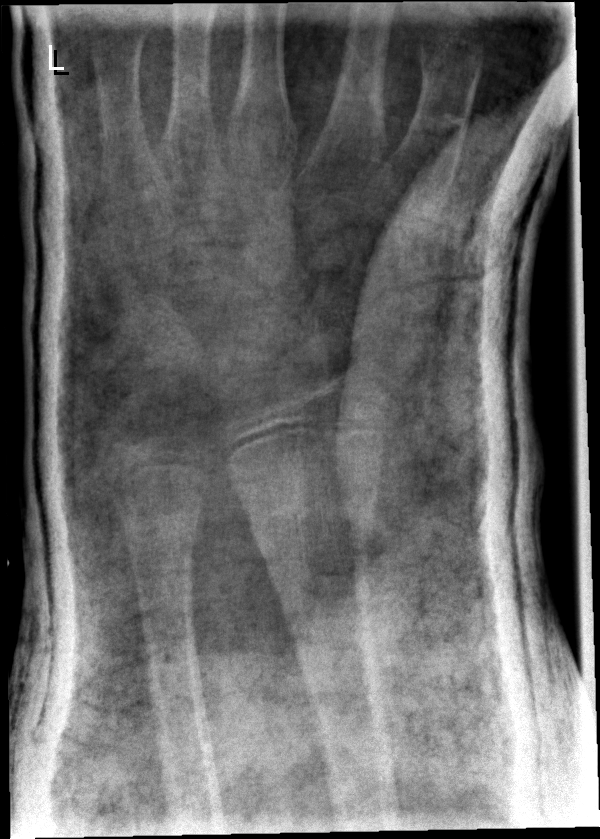

AP projection | Lt wrist X-ray | age 8.9 y, female | follow-up study | detector: Siemens
FINDINGS: One Fx at (232, 475, 382, 552).